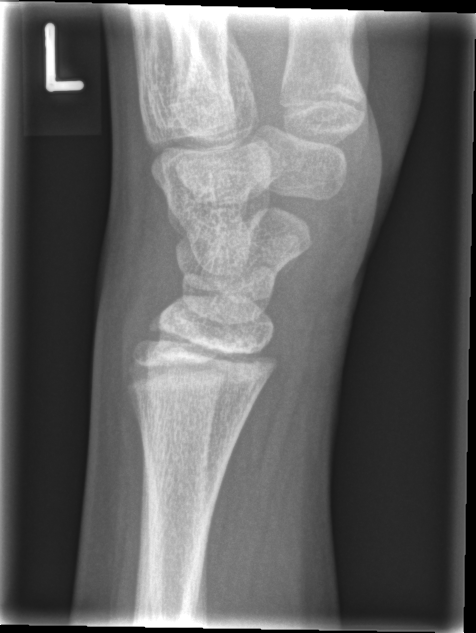
Lateral · left wrist X-ray · 10.6-year-old girl · initial study · detector: Siemens · image width 68.5 mm:
FINDINGS: No fracture bounding box.